Left pediatric wrist radiograph, AP projection, in cast, 73.0 mm image width

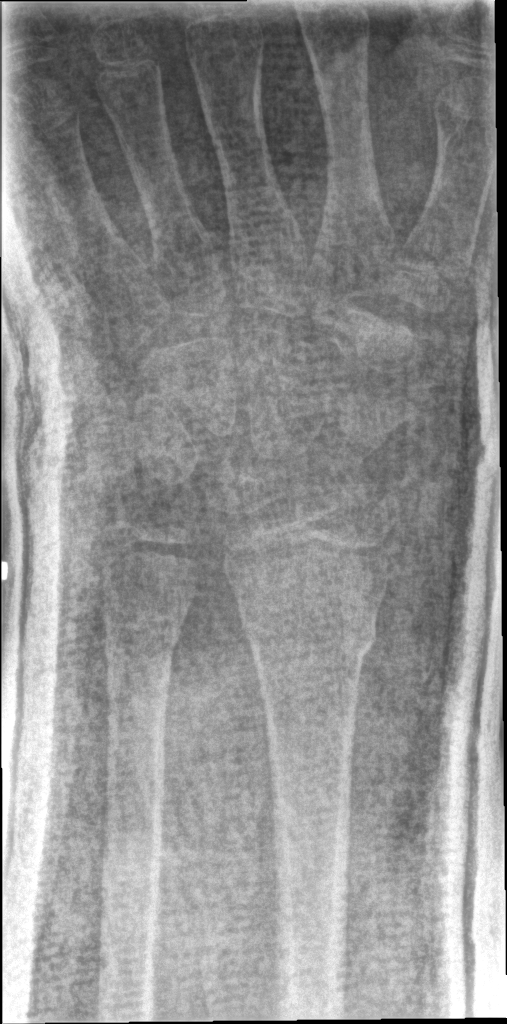

# boxes as x1,y1,x2,y2 (top-left / bottom-right, pixel units)
fracture: (239, 601, 383, 679); (98, 579, 197, 665)